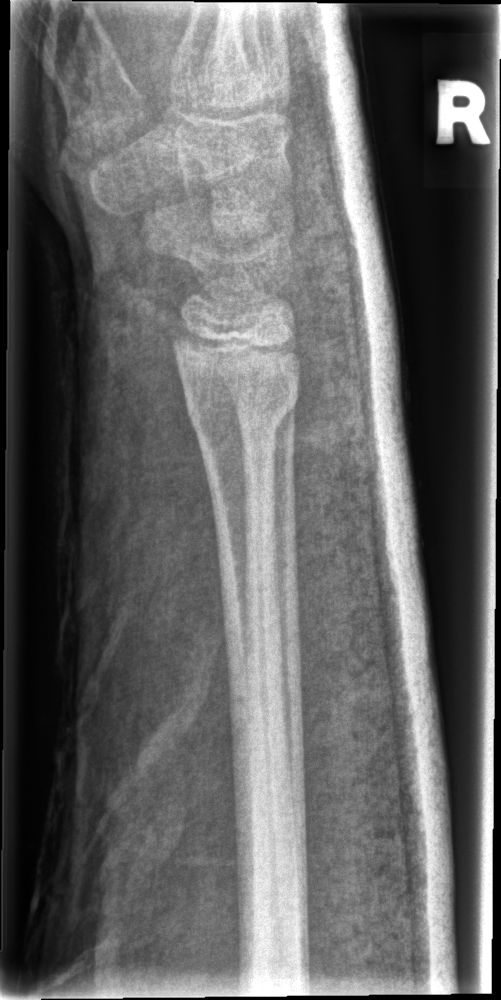 Lat projection, R wrist plain film, pediatric patient (female, age 9.9), follow-up, in cast, acquired on Siemens —
Findings: AO/OTA classification: 23r-M/3.1; 23u-E/7. Fx identified at bbox(177, 372, 306, 456).